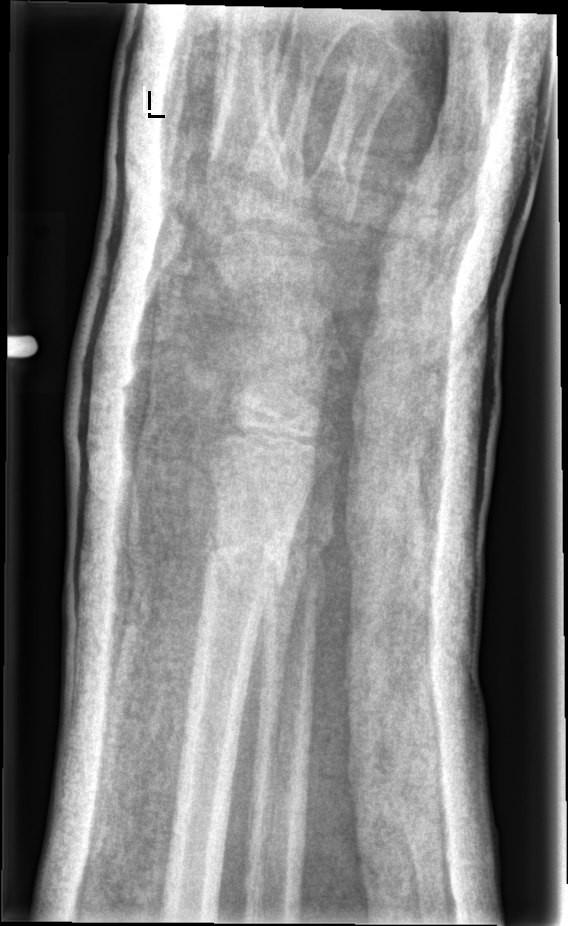
Left wrist plain film | lateral | male, 9.7 yo | follow-up | image 81.8 mm wide | 568 x 926 px.
(coordinates are [x1, y1, x2, y2] in image pixels)
Q: What is the AO/OTA classification?
A: Fracture classified AO/OTA 23-M/3.1
Q: Locate any fractures.
A: Fx identified at <200,528>-<292,601> <256,510>-<340,588>